L wrist plain film; lat view; 6.4y M — 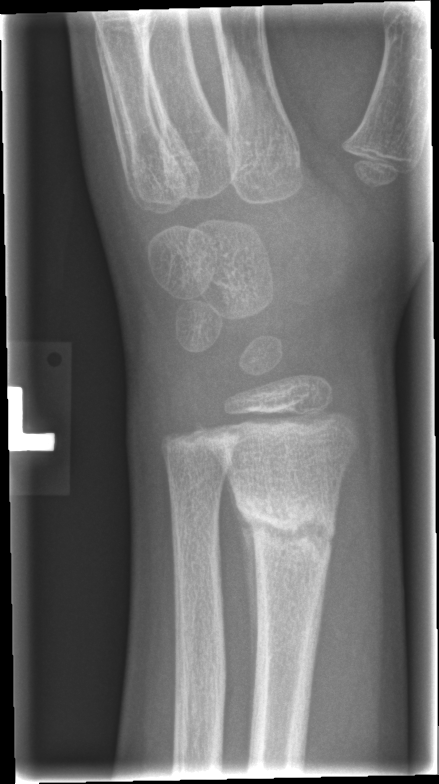
Bone fracture: bbox(230, 481, 340, 570)
Periosteal thickening: bbox(230, 482, 259, 731)
AO classification: 23r-M/3.1